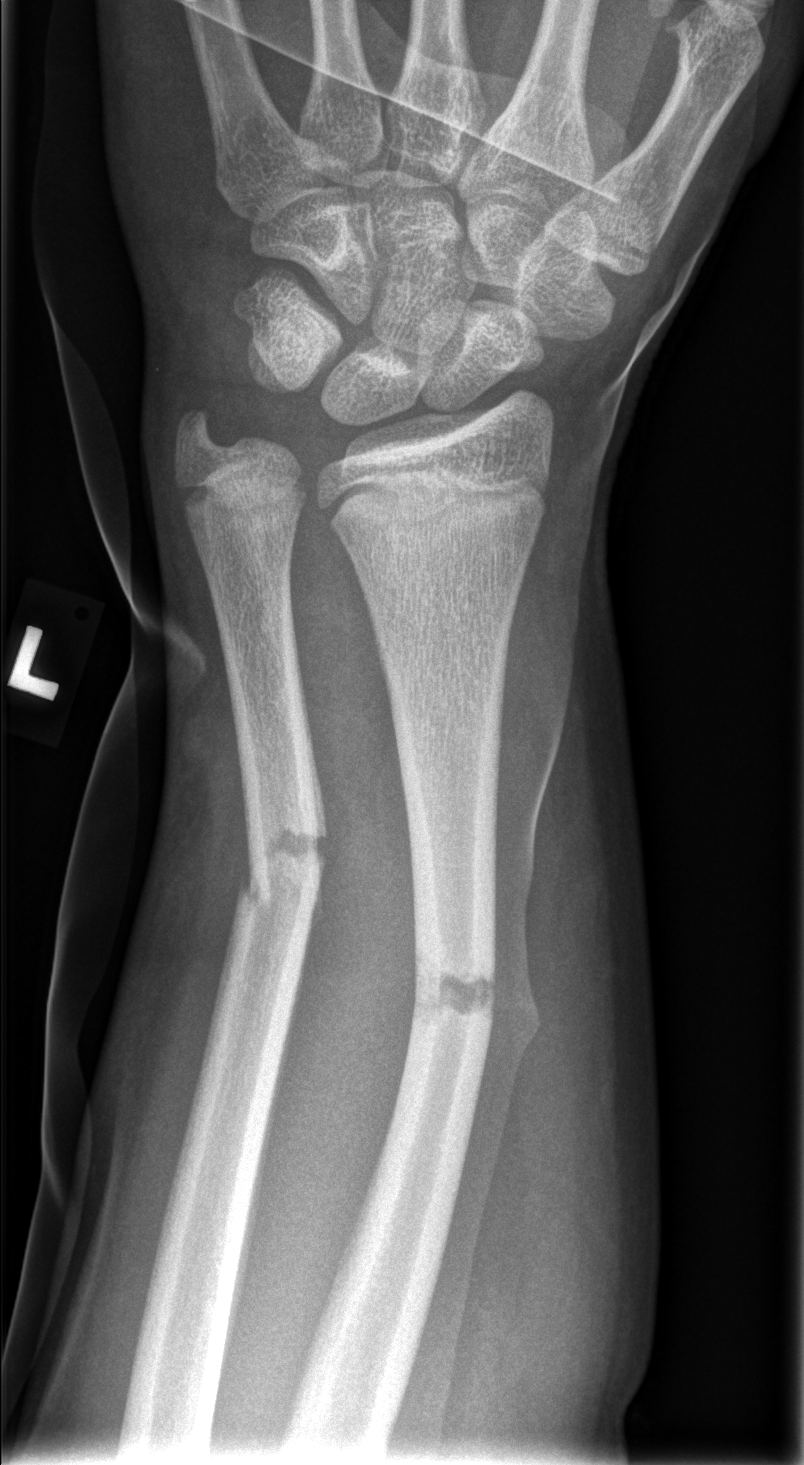 PA projection · left wrist XR · female, 12.1 yo
fracture: [225, 810, 333, 925]; [403, 944, 506, 1042]; [165, 386, 237, 465]
AO code: 22-D/2.1; 23u-E/7